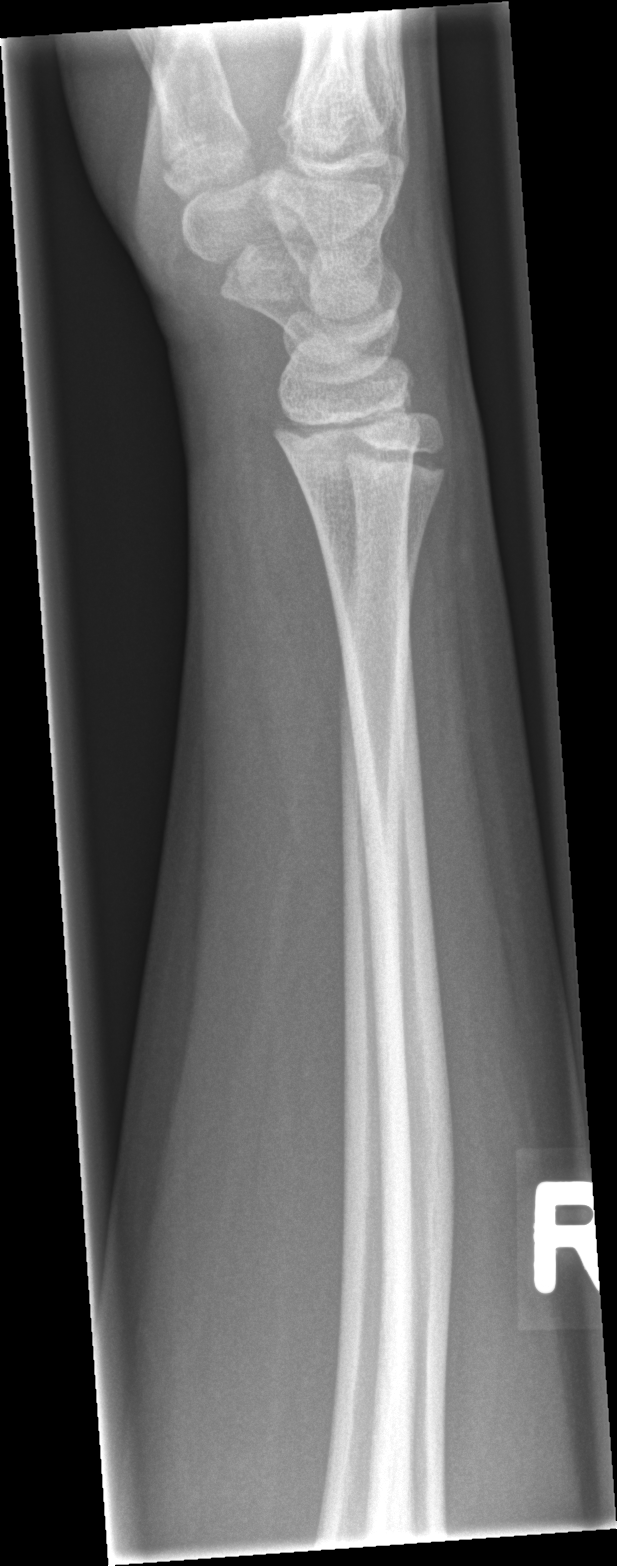
Rt wrist radiograph; lateral projection; index exam.
pronator quadratus fat-pad sign = 1 @ 250 416 346 735
Fx = 274 412 426 476
AO classification = 23r-M/2.1